Right wrist radiograph; AP; imaged through cast —
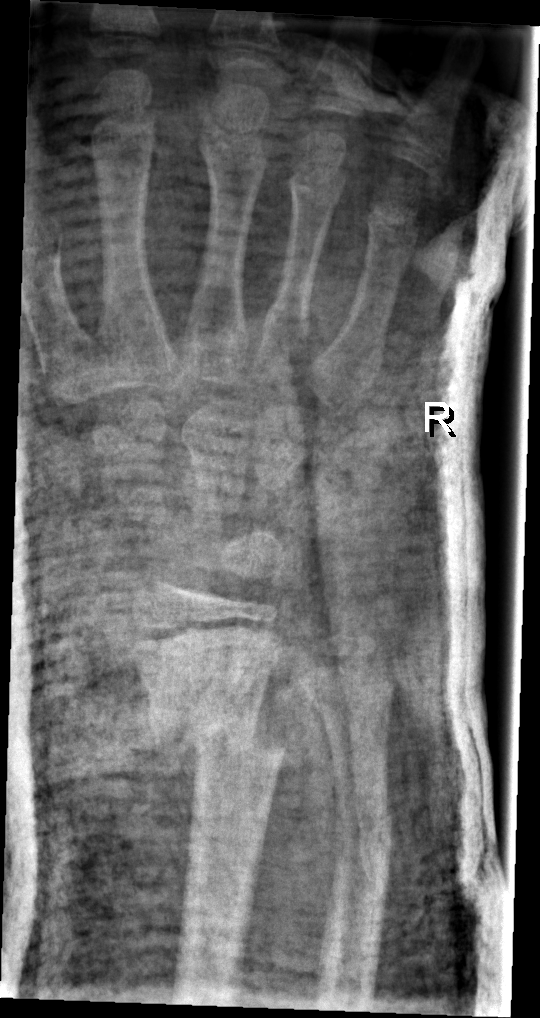 Boxes as x1,y1,x2,y2 (top-left / bottom-right, pixel units). AO code 23-M/3.1. Fractures — bbox(146, 703, 288, 774) bbox(333, 790, 397, 855).